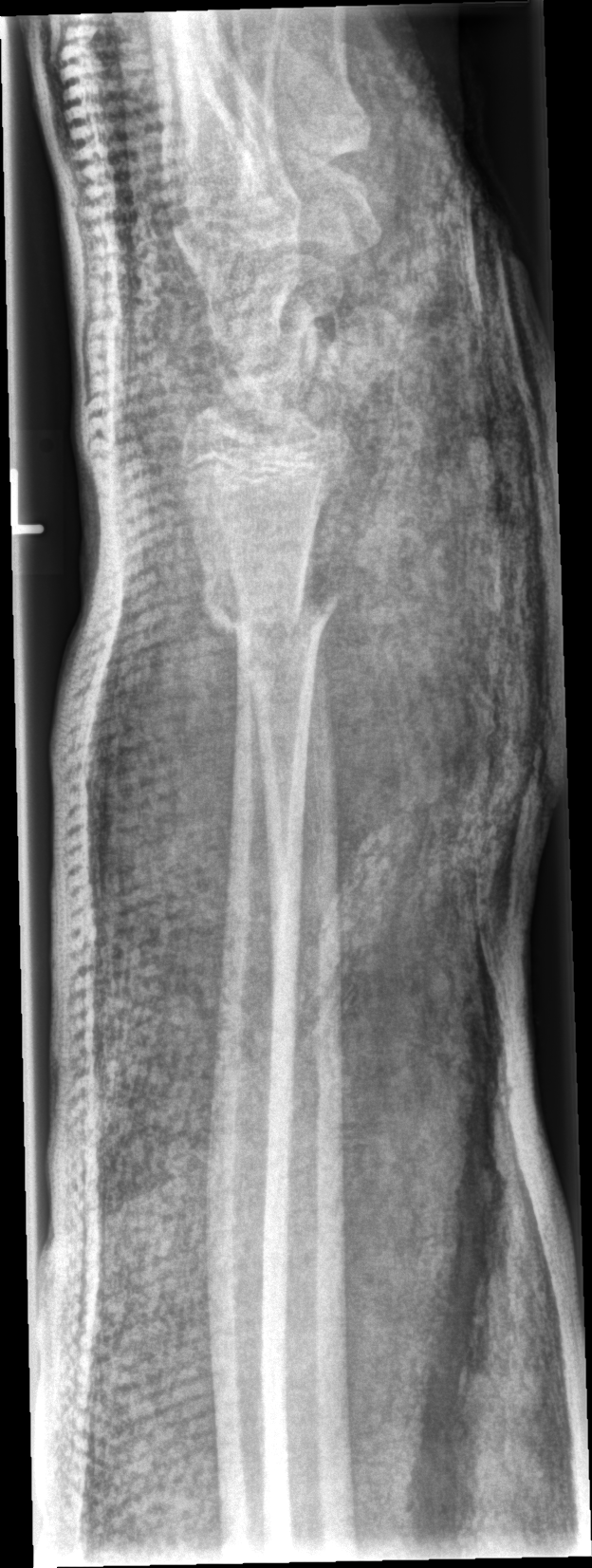 Lateral view; left wrist XR; imaged through cast; image size 592x1568 —
Q: Locate any fractures.
A: Bone fracture: 195,555,337,711
Q: What is the AO/OTA classification?
A: AO/OTA classification: 23-M/3.1; 23u-E/7